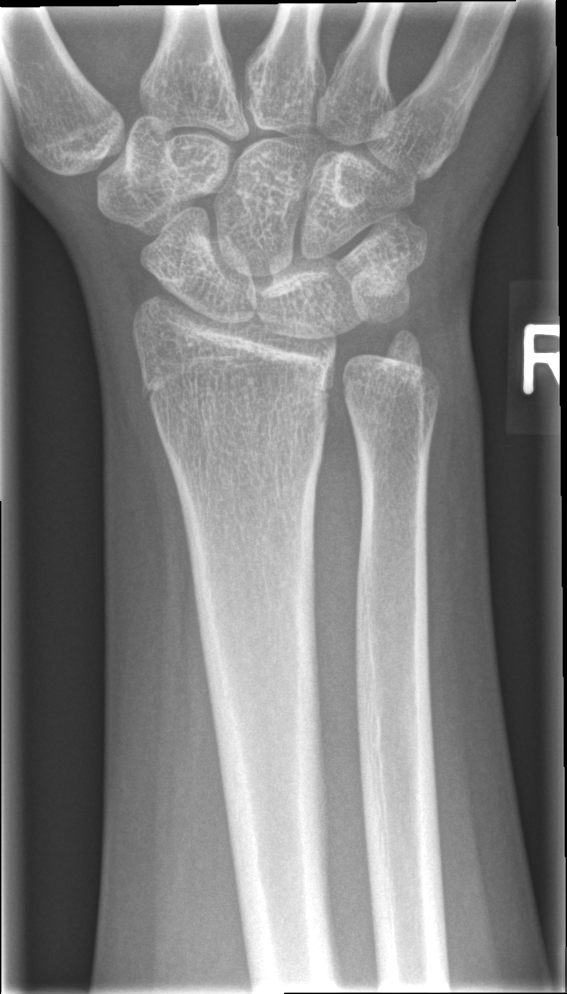 AP view · right pediatric wrist radiograph · presentation radiograph · 81.6 mm image width
No fracture bounding box.